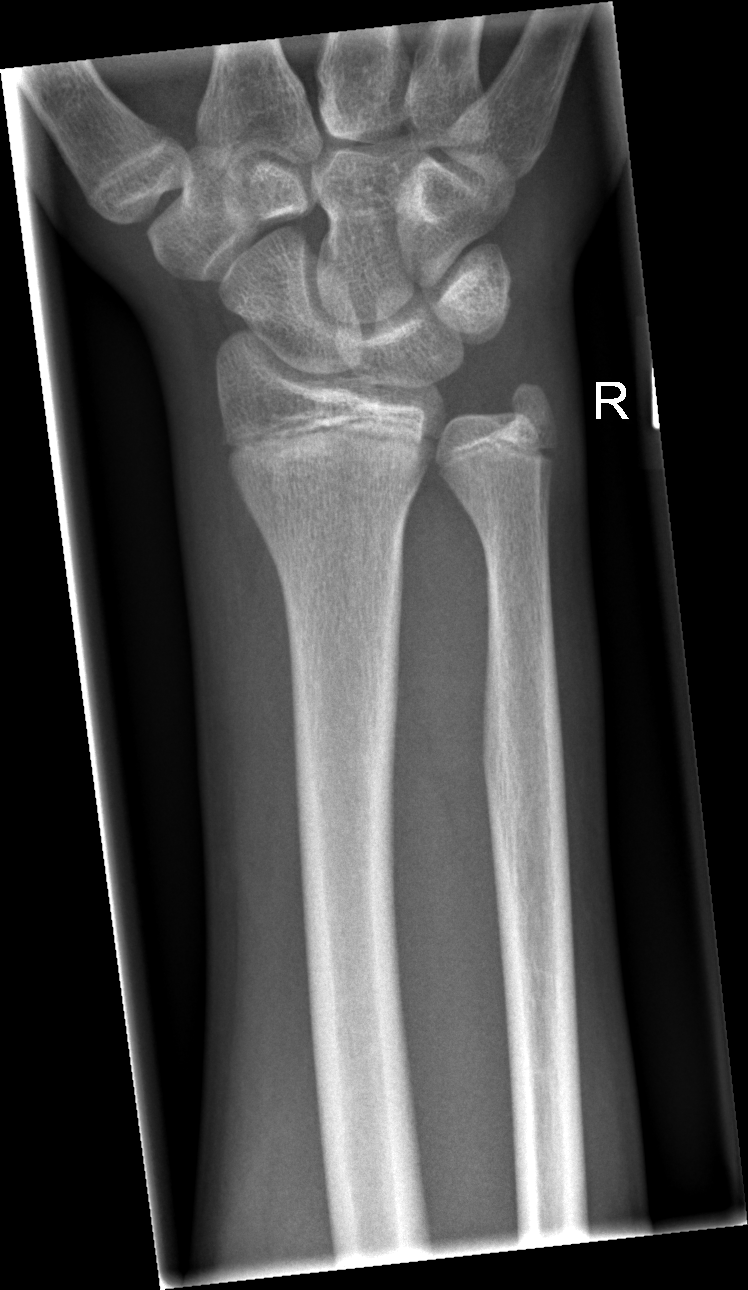 Rt wrist radiograph, PA/AP projection, male, 17.5 yo
* No fracture annotation.